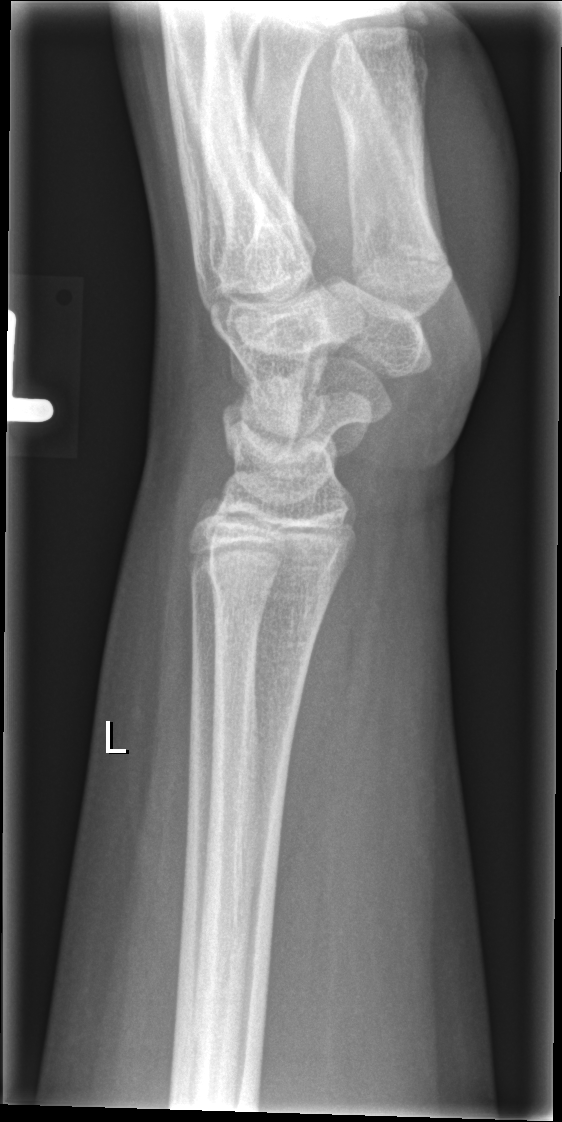
Lateral | Lt pediatric wrist radiograph | 12.4-year-old girl | presentation radiograph | acquired on Siemens | image width 80.9 mm | 562x1122 —
Findings: Fracture classified AO/OTA 23r-M/2.1. Bone fracture — 204 549 345 607.